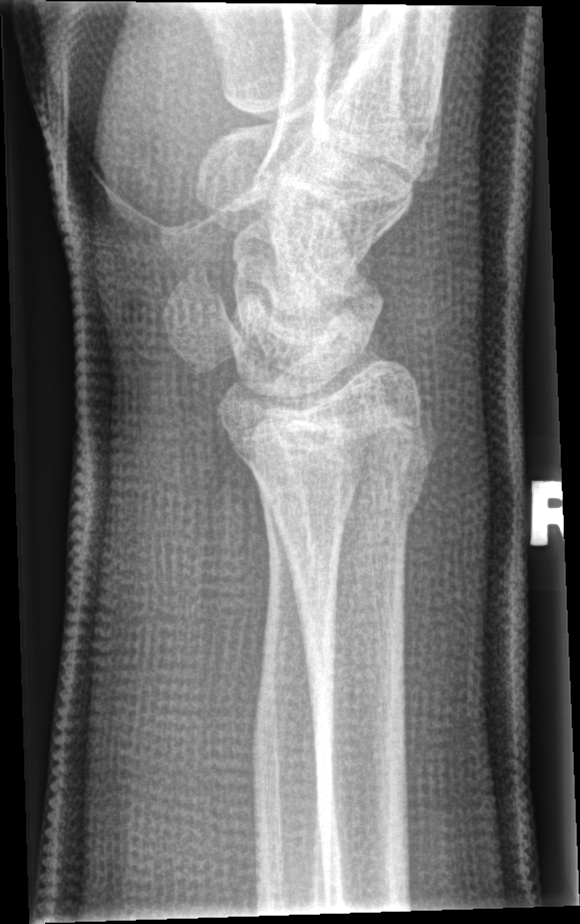

Rt pediatric wrist radiograph · lat projection · follow-up · cast present —
- Fx identified at <253,423>-<445,540>.